PA/AP · R plain radiograph of the wrist · Siemens.
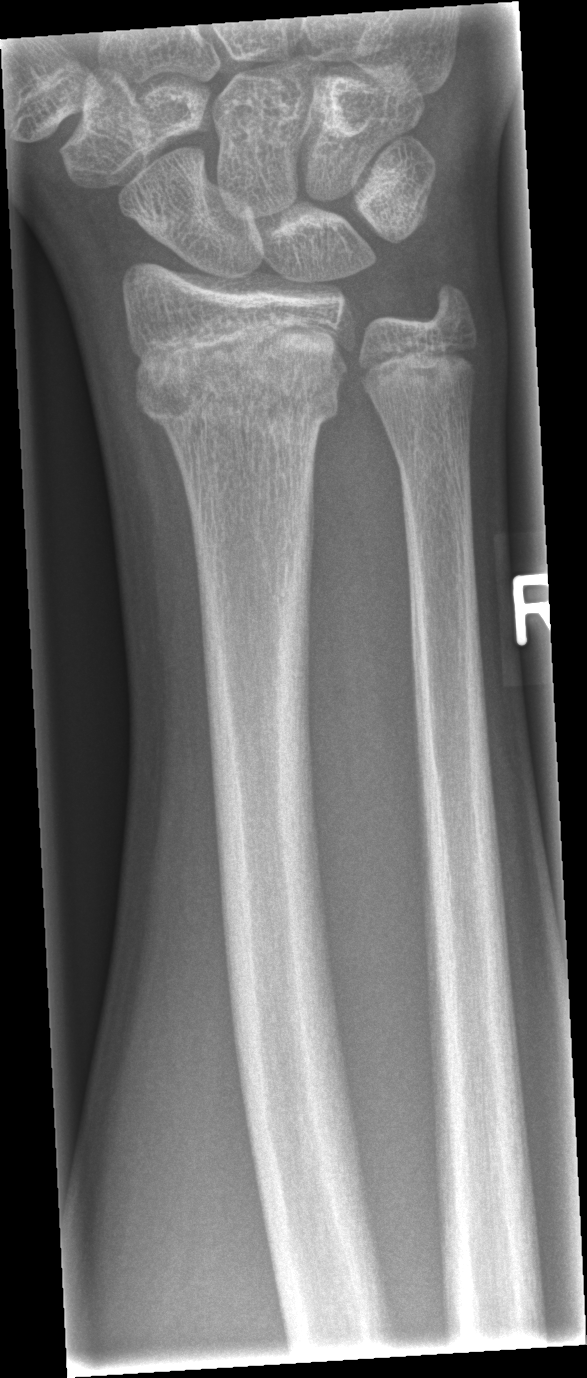
• Bone fracture identified at 127,331,351,449.